AP; L wrist XR; presentation radiograph —
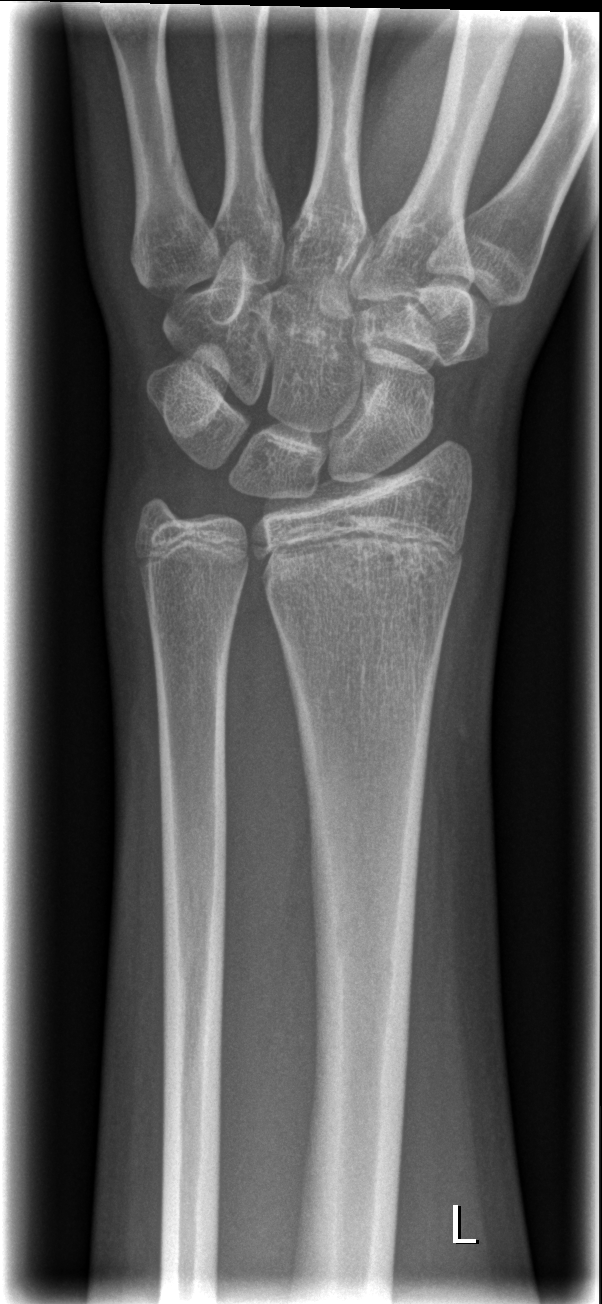

fracture: none labeled